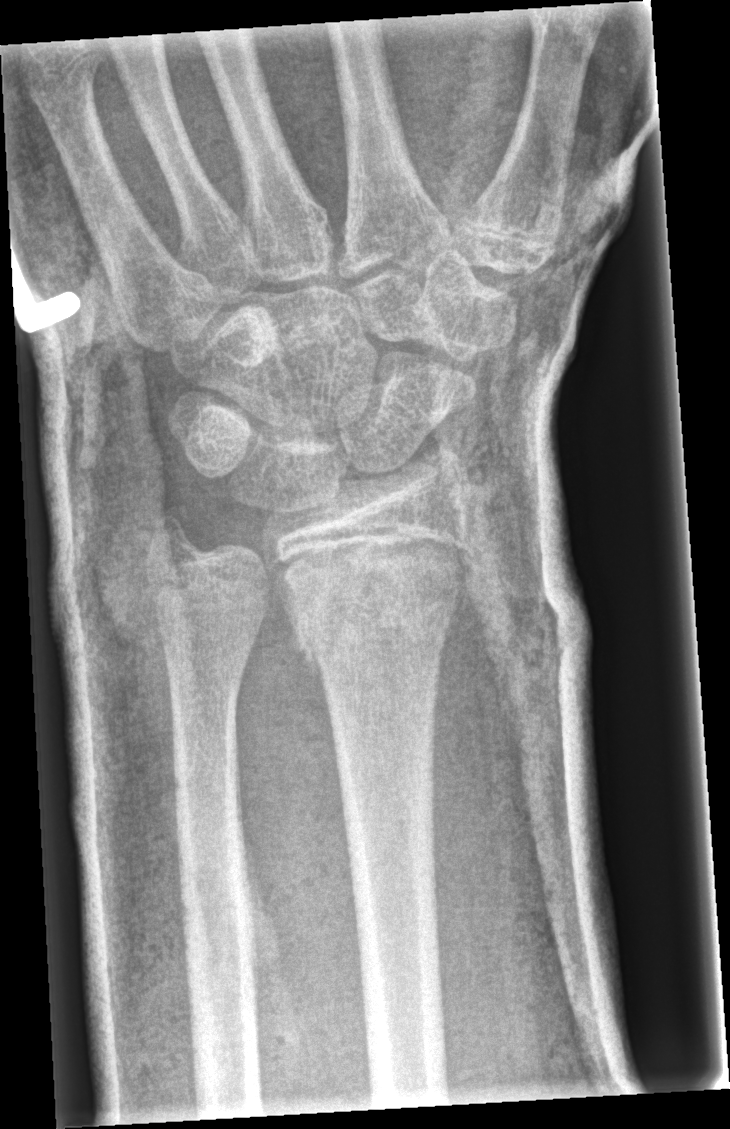 PA/AP view, left wrist radiograph —
FINDINGS — Two fractures at (284, 539, 461, 665) (141, 502, 209, 574). AO code 23r-M/3.1; 23u-E/7.